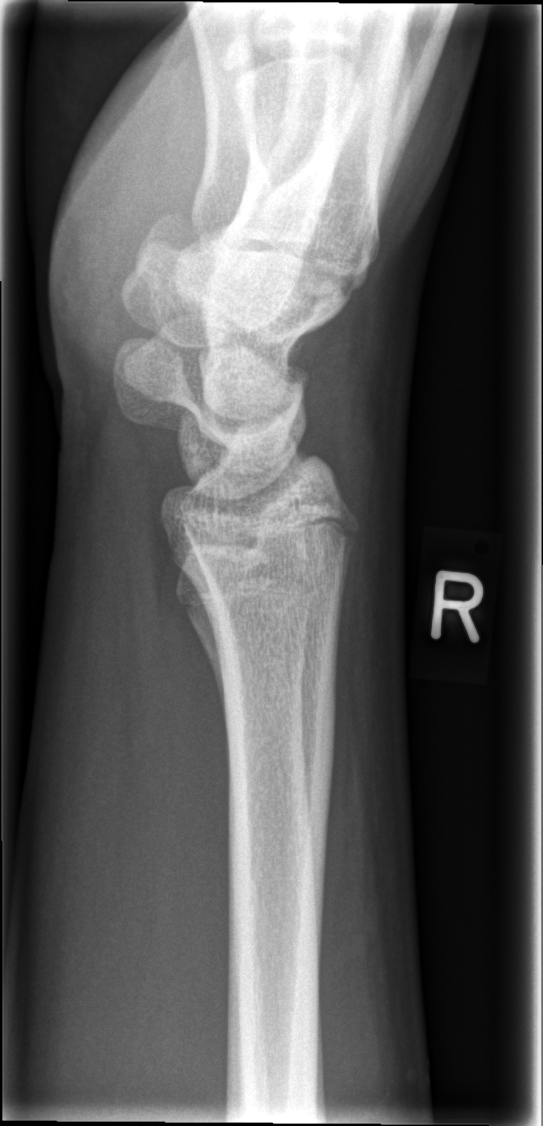 R wrist X-ray · lat:
  fracture: none labeled